Lateral projection; L wrist X-ray; pediatric patient (boy, age 12.4); initial study; 435x1238 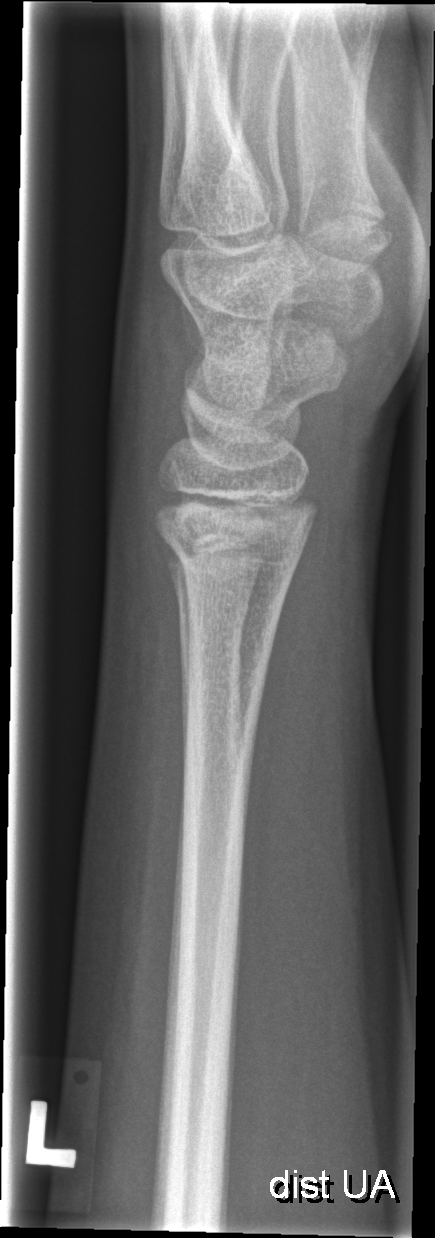
* Boxes as x1,y1,x2,y2 (top-left / bottom-right, pixel units).
* Fx: (left=153, top=519, right=308, bottom=591).
* AO/OTA classification: 23r-M/2.1.